Lat view | Lt wrist XR | follow-up study | imaged through cast —
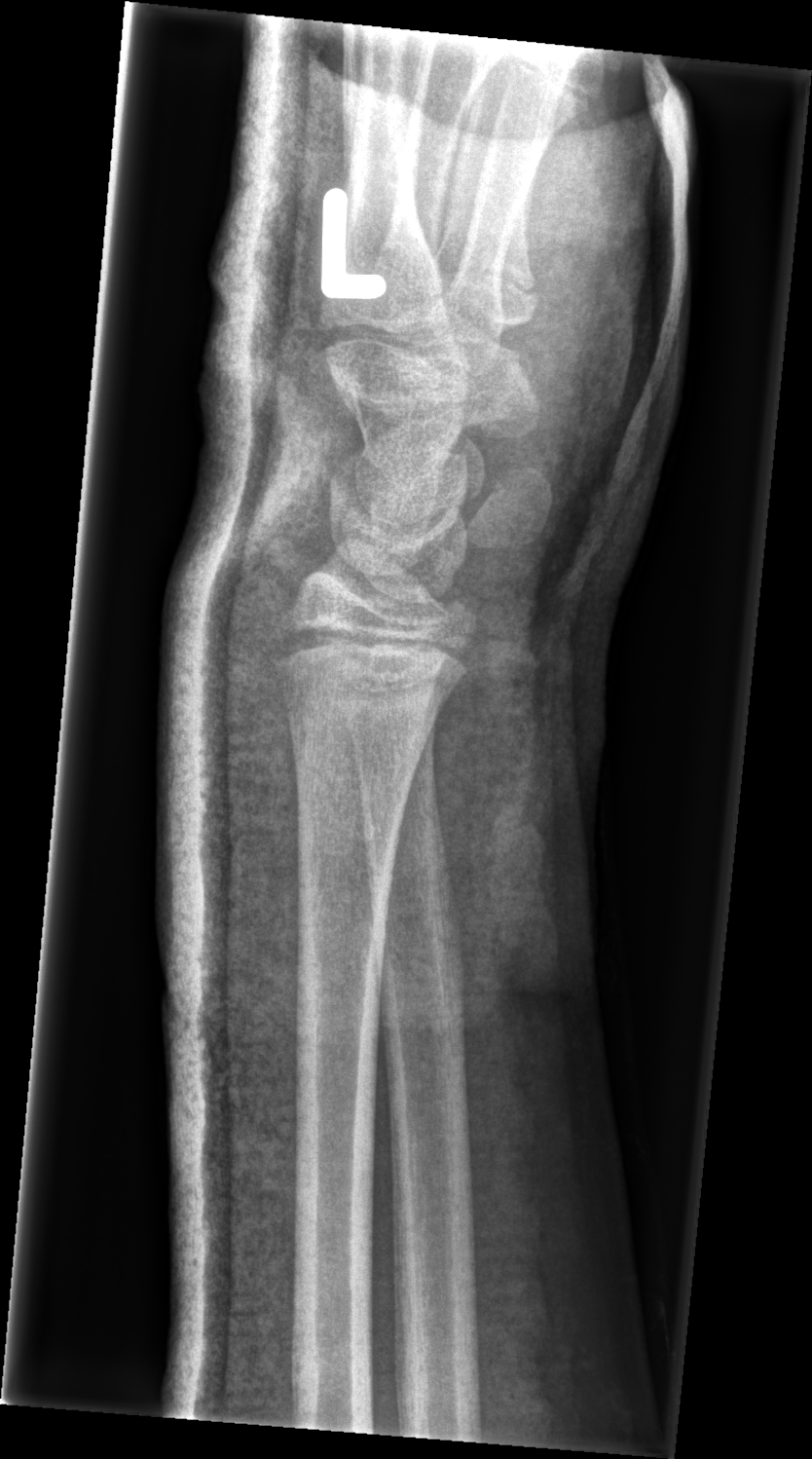
• Fracture identified at 264 618 450 695.